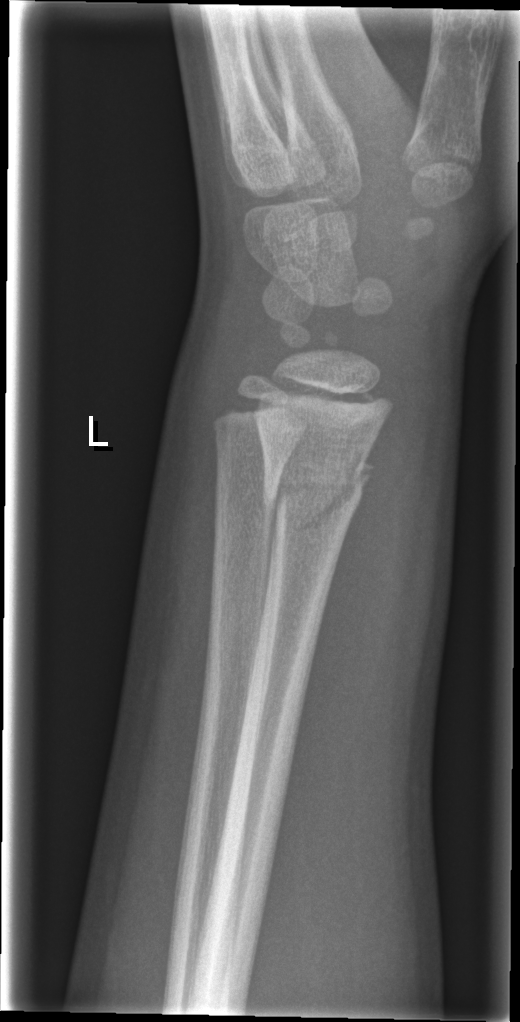 Left wrist radiograph | lat view | 9-year-old boy.
(coordinates are [x1, y1, x2, y2] in image pixels)
Q: Any fracture seen?
A: Fx identified at <260,463>-<373,534>
Q: What is the AO/OTA classification?
A: AO/OTA classification: 23r-M/3.1